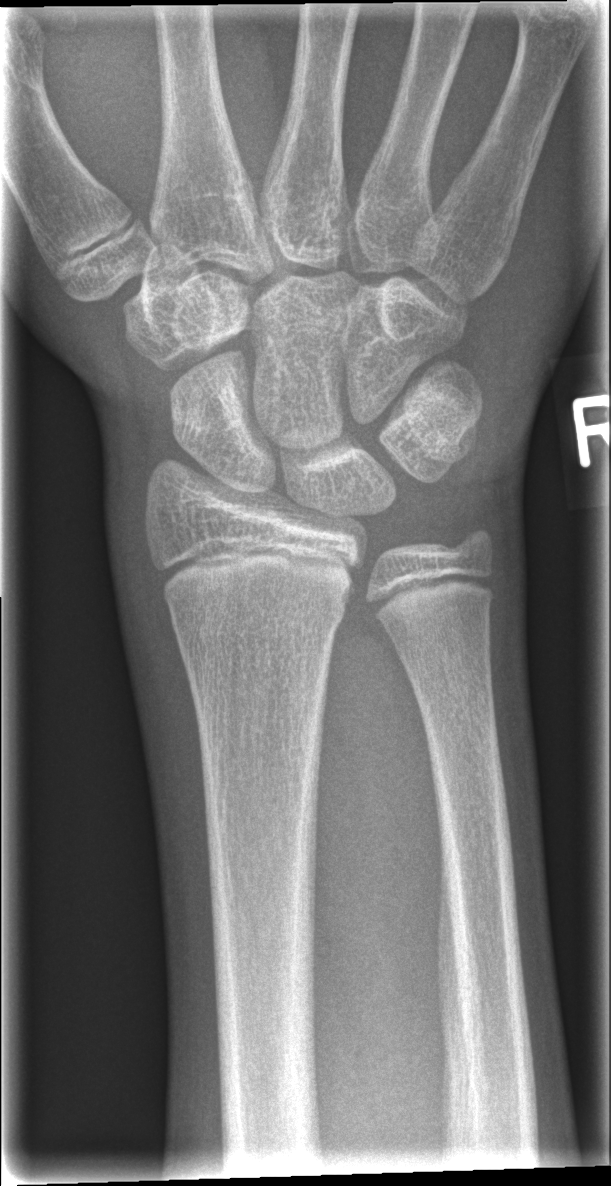
PA view | right wrist pediatric wrist radiograph | boy, 13.5 yo | 611x1186 —
Fracture: present but not clearly seen in this view.
AO code 23r-M/2.1.